L plain radiograph of the wrist · frontal projection · acquired on Siemens.
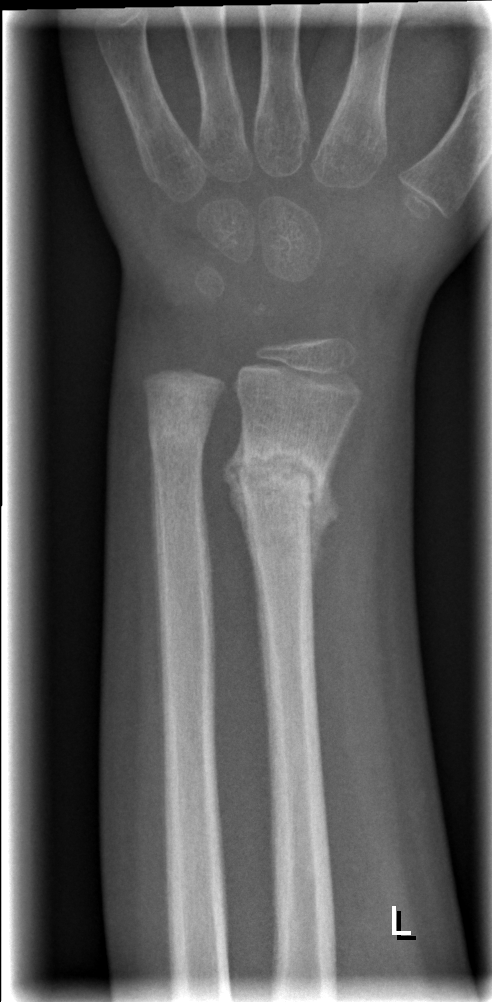

{
  "_coords": "boxes as x1,y1,x2,y2 (top-left / bottom-right, pixel units)",
  "ao": "23r-M/3.1; 23u-M/2.1",
  "periostealreaction": "220,427,258,583\n  309,430,345,587",
  "fracture": "237,432,333,522\n  143,413,212,456"
}